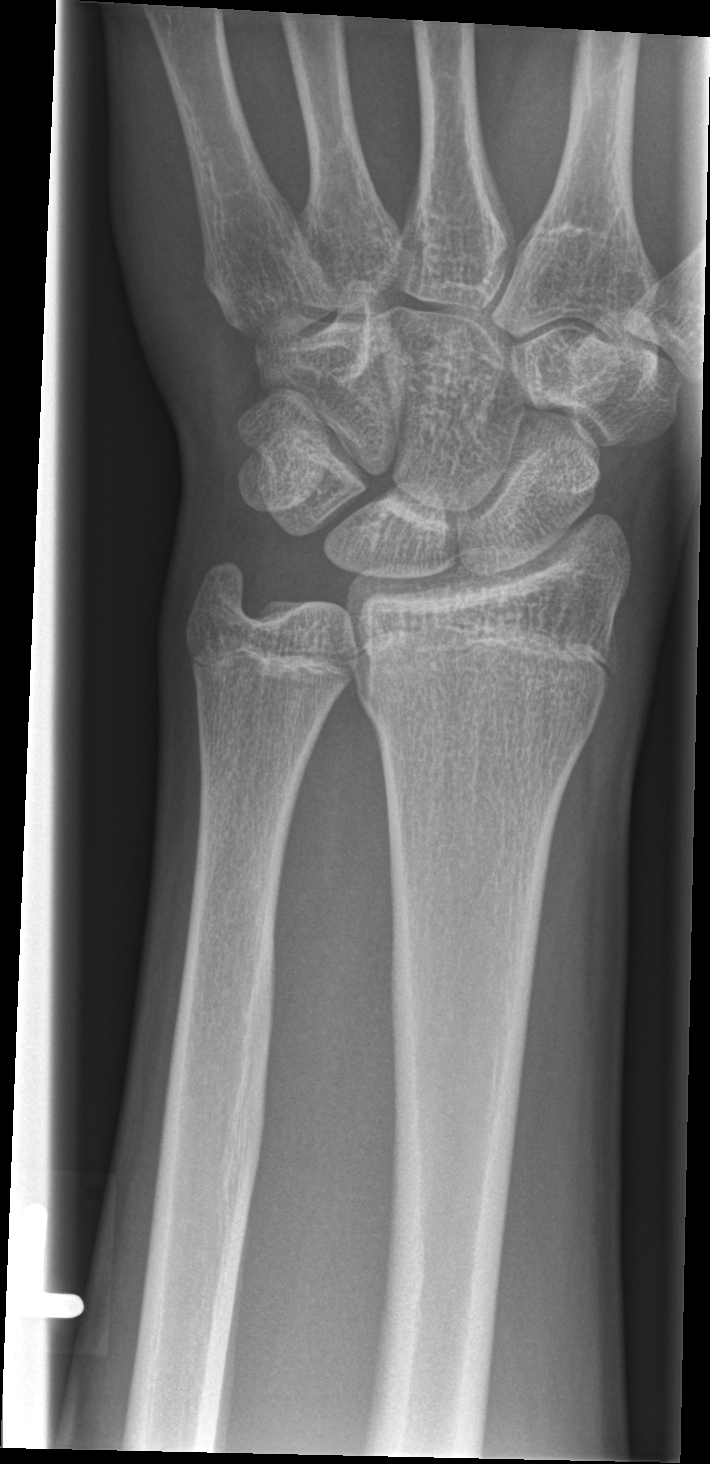
Posteroanterior projection; Lt wrist XR; 17.3y M; image size 710x1464 —
FINDINGS: Fracture classified AO/OTA 23r-M/2.1. Fracture present but not clearly seen in this view.